Left wrist plain film, frontal, subsequent exam:
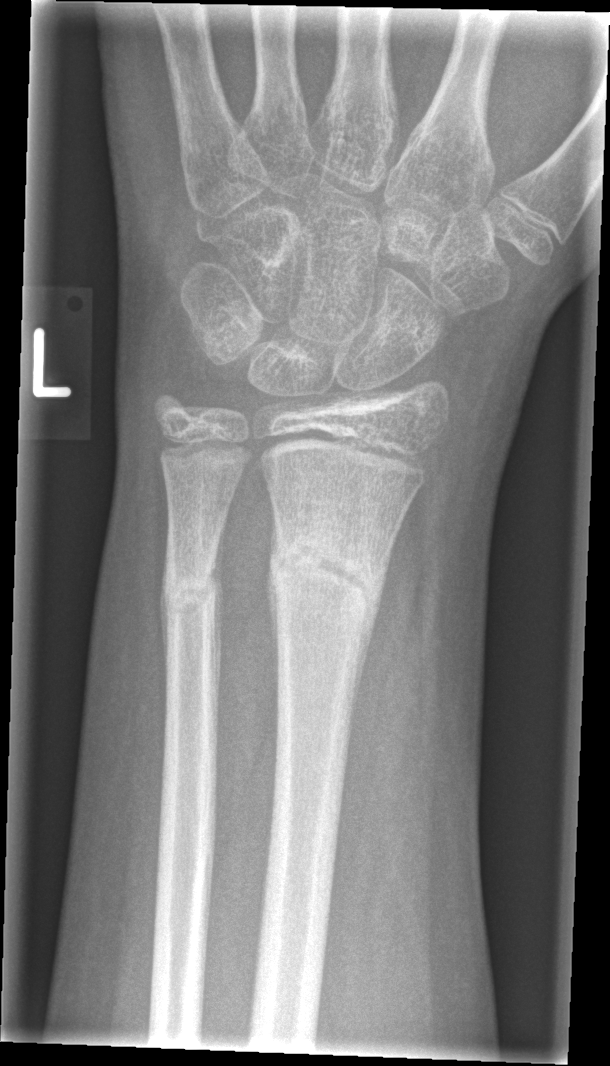
Q: What is the AO/OTA classification?
A: Fracture classified AO/OTA 23-M/3.1
Q: Fracture present?
A: Fracture identified at (265, 524, 388, 629), (161, 557, 220, 629)
Q: Locate any periosteal reaction.
A: 5 periosteal reaction at (346, 519, 402, 764) (205, 517, 226, 750) (263, 565, 281, 730) (159, 537, 173, 691) (268, 493, 279, 560)